AP · Rt pediatric wrist radiograph: 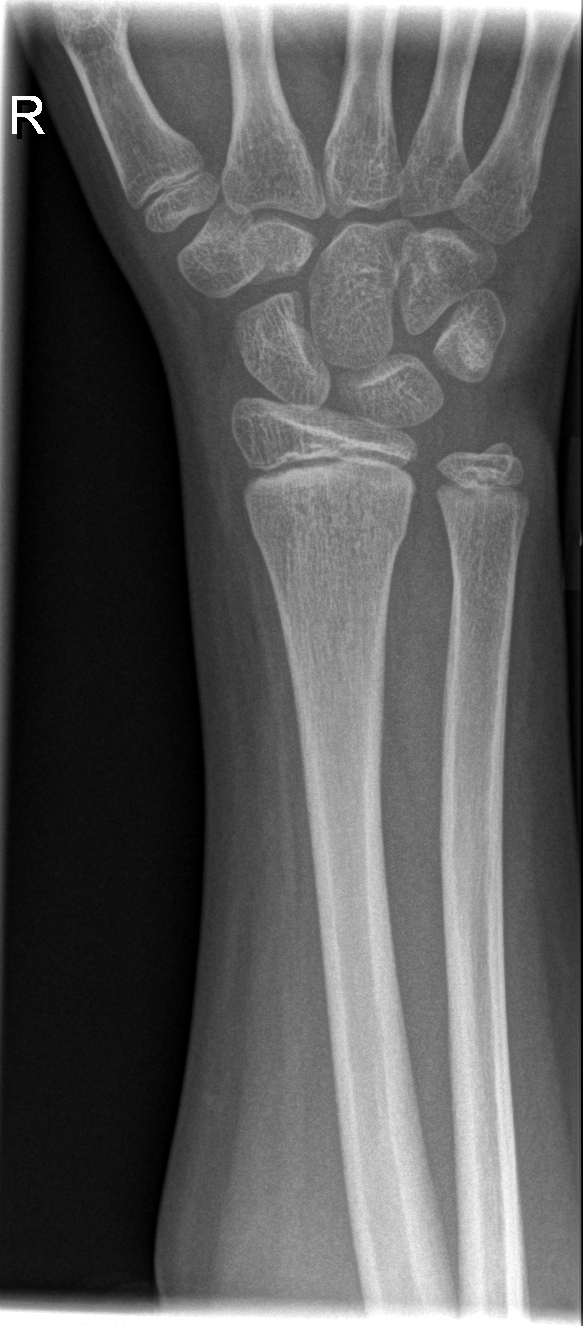

(pixel coordinates, top-left origin, xyxy)
Fx: 246,478,410,552
AO/OTA: 23r-M/3.1